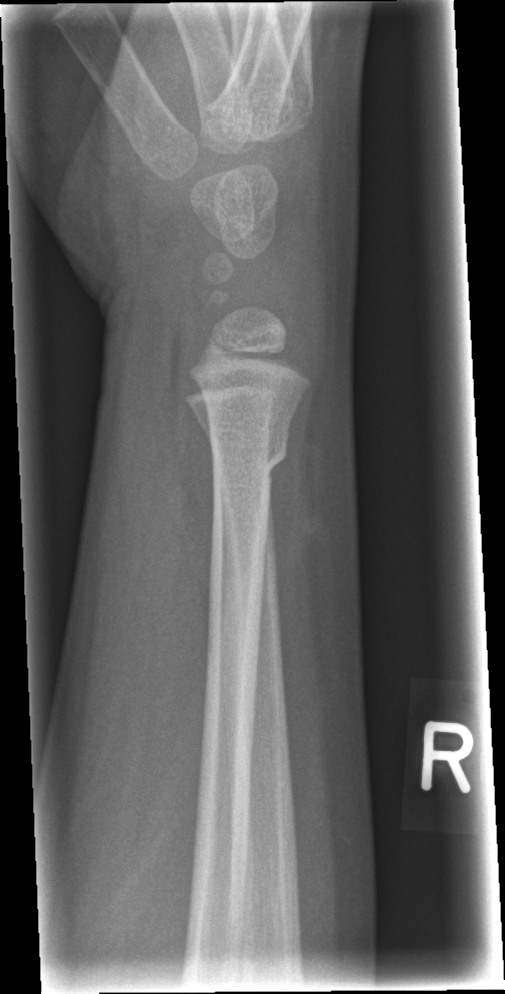 Lat view; Rt pediatric wrist radiograph; index exam.
- Coordinates are [x1, y1, x2, y2] in image pixels.
- Bone fracture identified at 207,421,291,494.